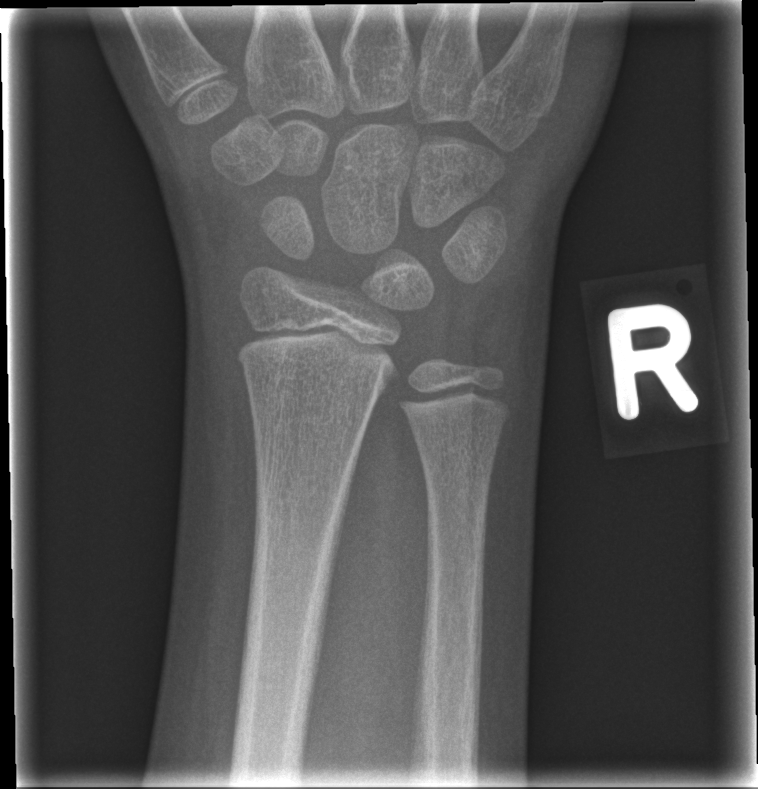
PA/AP projection · right wrist plain film · presentation radiograph
No Fx annotated.